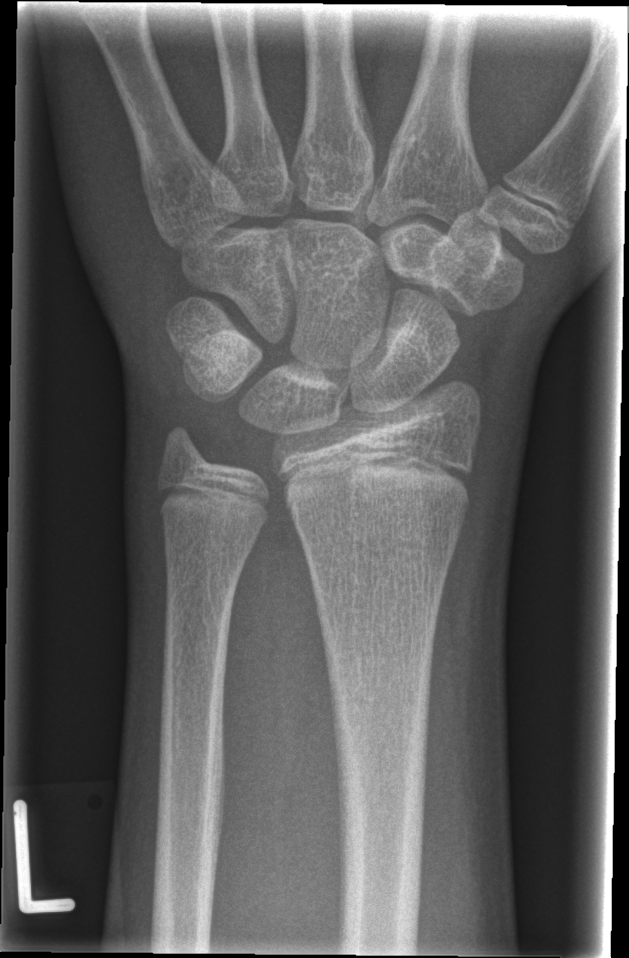
L wrist radiograph; posteroanterior view; girl, 11.9 yo; image size 629x958 —
FINDINGS — No fracture labeled.